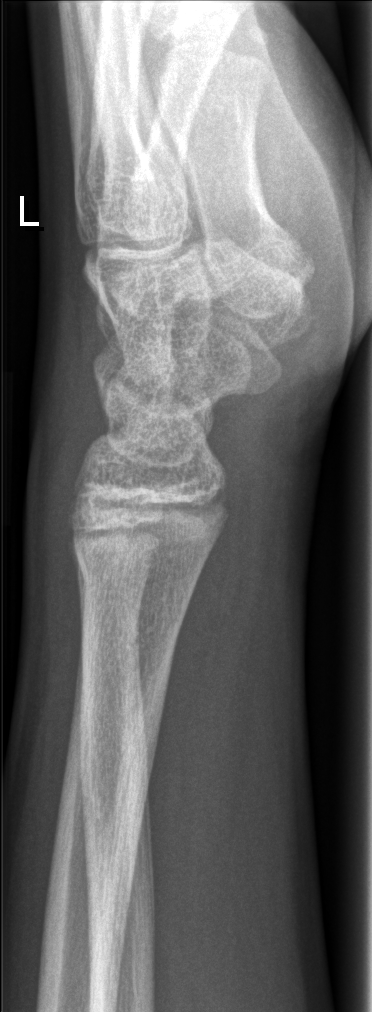
Lt wrist X-ray; lateral view; age 14.2 y, male; index exam; 372x1012.
FINDINGS — Fx: 69,537,206,615. Fracture classified AO/OTA 23r-M/2.1.